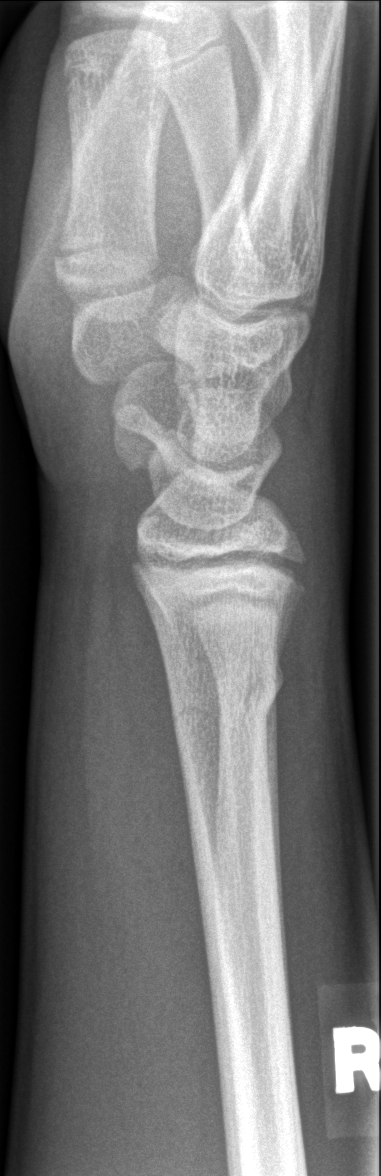
Lateral projection; right wrist plain radiograph of the wrist; 12.1y M; initial study.
Q: Any fracture seen?
A: Fracture — 164 651 287 729
Q: AO code?
A: AO/OTA classification: 23r-M/3.1; 23u-E/7